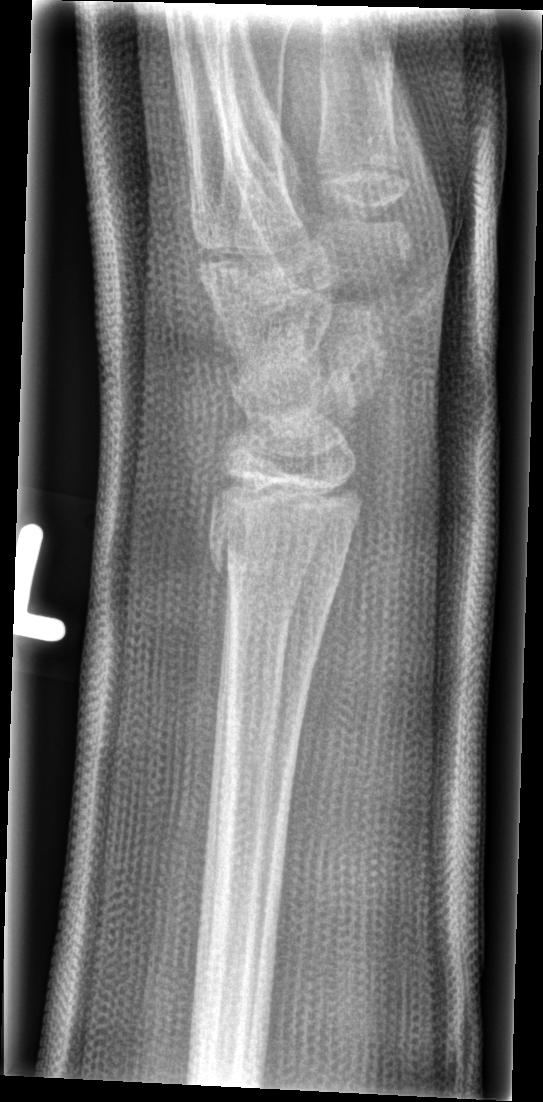

Lat view | left wrist plain radiograph of the wrist | in cast
AO/OTA classification: 23r-M/3.1; 23u-E/7.
Fx identified at <206,503>-<357,611>.